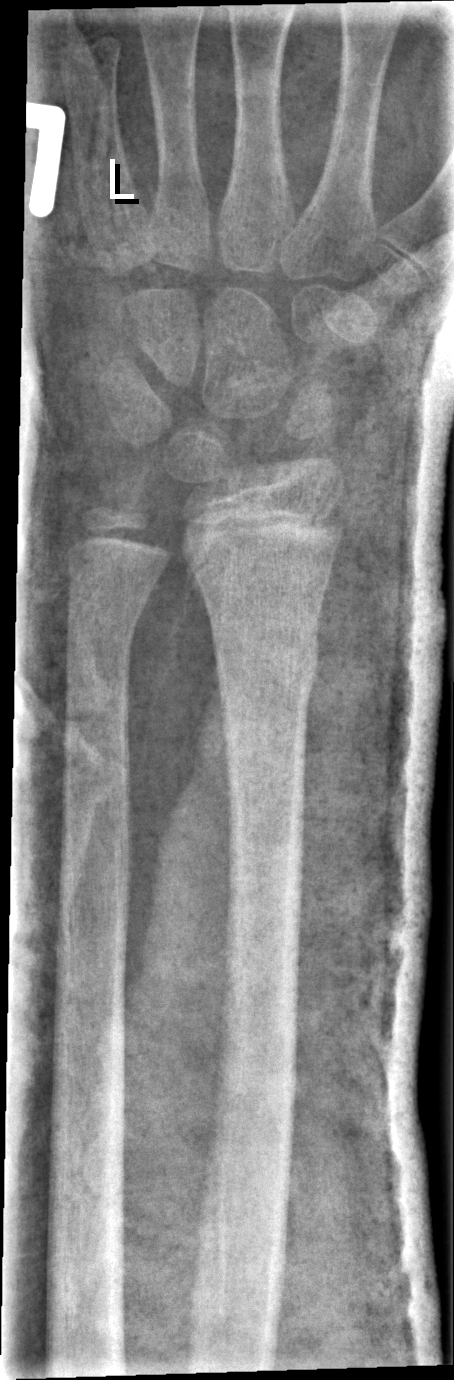
Posteroanterior view; L plain radiograph of the wrist:
Fracture classified AO/OTA 23-M/2.1.
Fx identified at (207, 618, 323, 711).